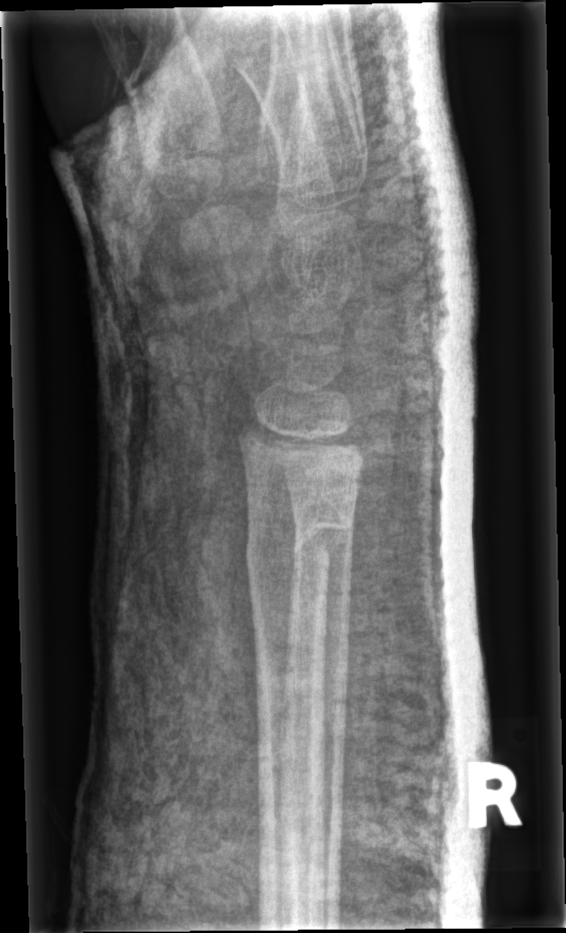
Lateral projection · Rt wrist radiograph
  fracture: 1 @ bbox(242, 504, 357, 578)
  ao: 23r-M/2.1